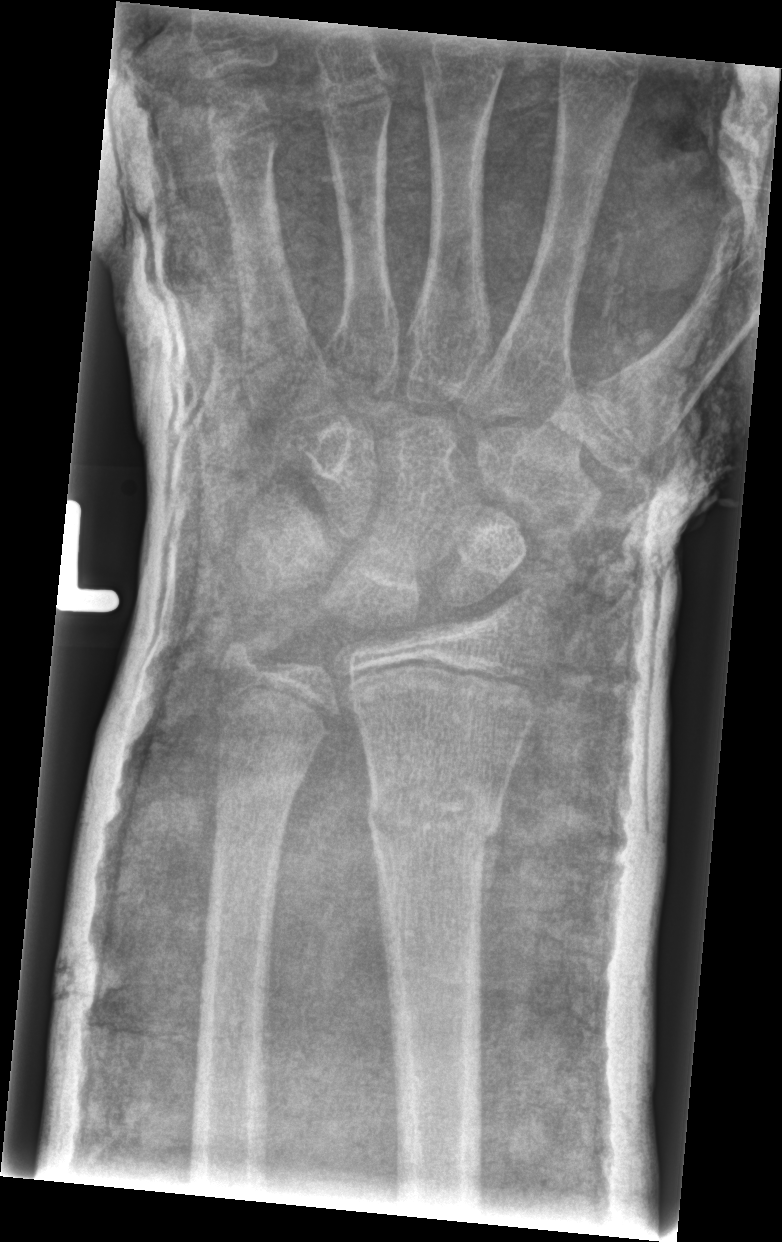

Frontal, left wrist X-ray —
Bounding boxes in image-pixel xyxy. Fracture identified at 365,778,503,852. AO/OTA classification: 23r-M/3.1; 23u-M/2.1.